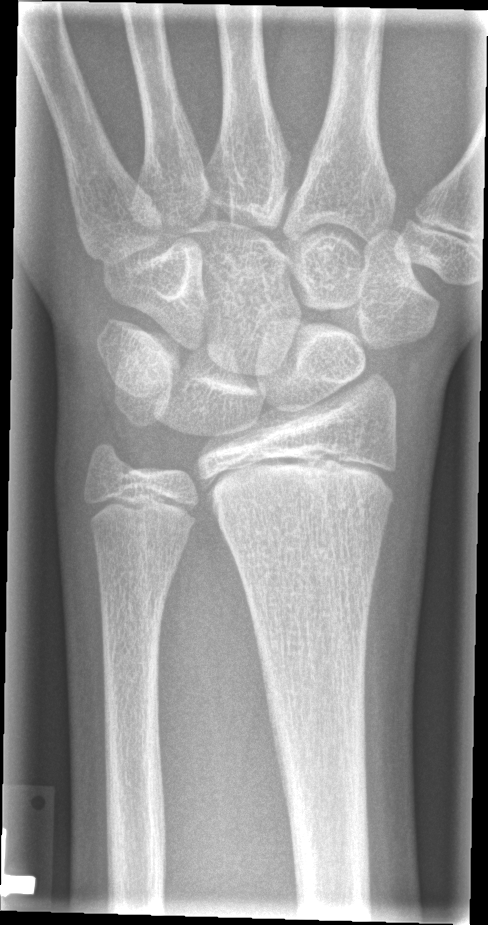
L wrist XR, PA/AP, image 70.3 mm wide
Findings: AO/OTA classification: 23r-M/2.1. Fracture: present but not clearly seen in this view.